AP projection | left wrist plain film | index exam | detector: Siemens | 494 by 714 pixels: 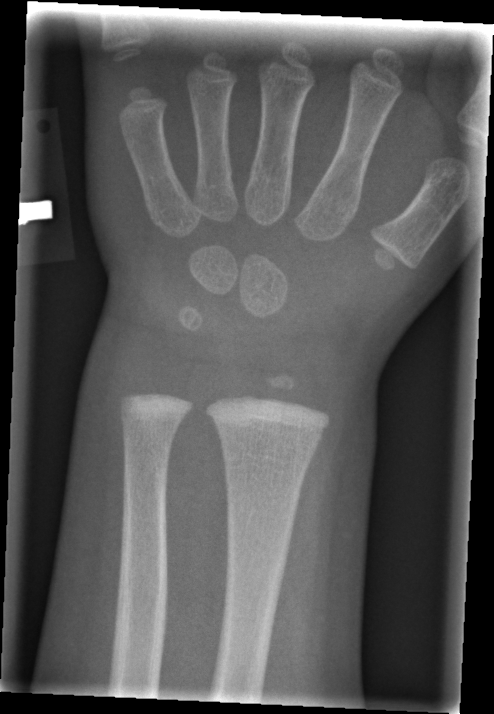 Fx: none labeled